Lateral view, L wrist plain film, pediatric patient (boy, age 5.1), follow-up, imaged through cast, image 77.0 mm wide —

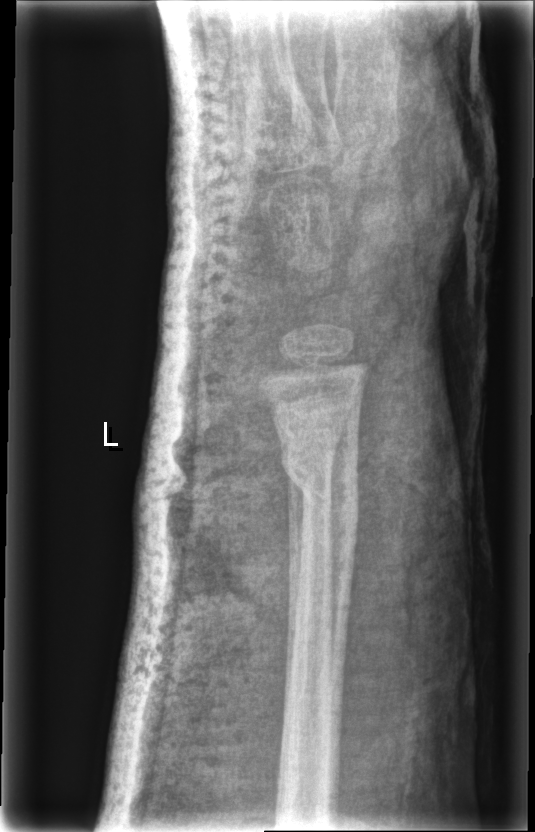
Pixel coordinates, top-left origin, xyxy. Bone fracture: bbox(275, 438, 363, 531). Fracture classified AO/OTA 23-M/2.1.